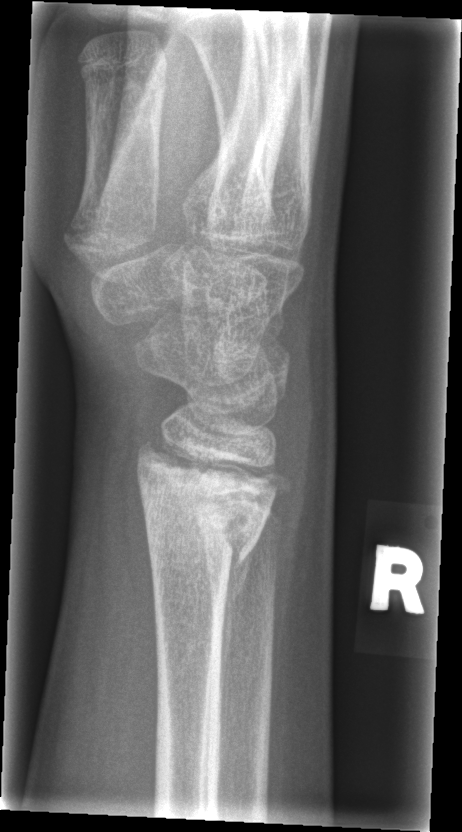

Lateral view · right wrist plain film · female, 9.9 yo · Siemens · 462x832
Periosteal thickening = <218,538>-<259,758>
Osteopenia = present
Bone fracture = 1 @ <131,430>-<283,575>